Left wrist radiograph, cast in situ, image width 100.2 mm —

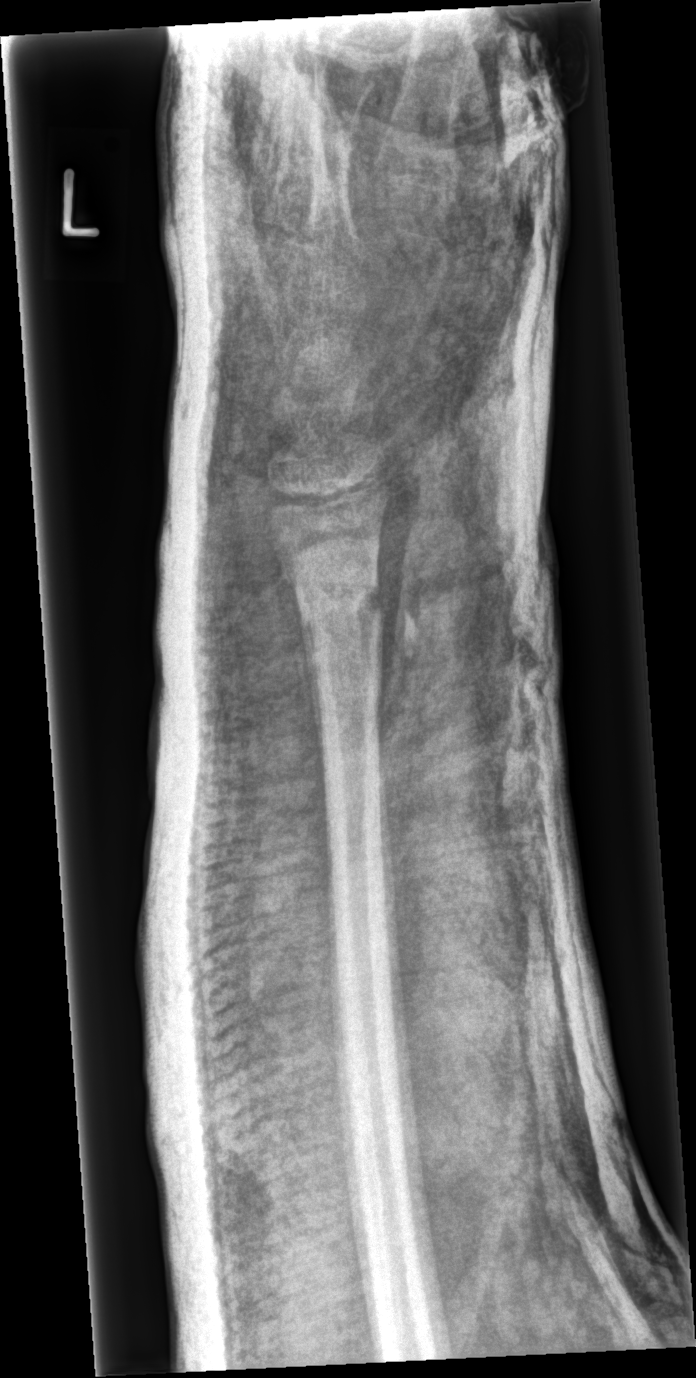 AO/OTA classification: 23r-M/3.1; 23u-M/2.1.
Fracture — (291, 565, 387, 637).